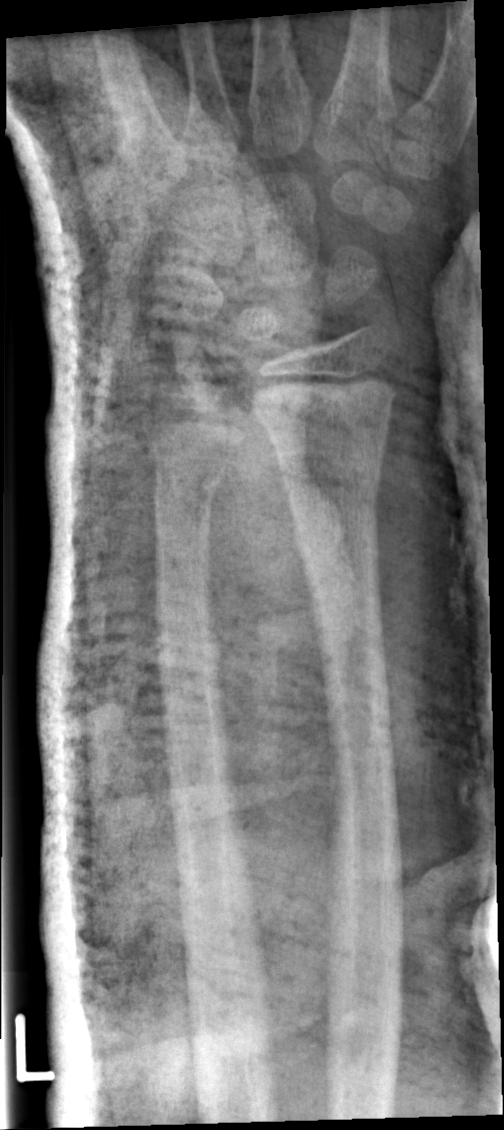 Left plain radiograph of the wrist; frontal; detector: Siemens; image size 504x1130 —
Findings: Fx identified at (left=290, top=492, right=382, bottom=565); (left=147, top=454, right=232, bottom=516). AO code 23-M/3.1.